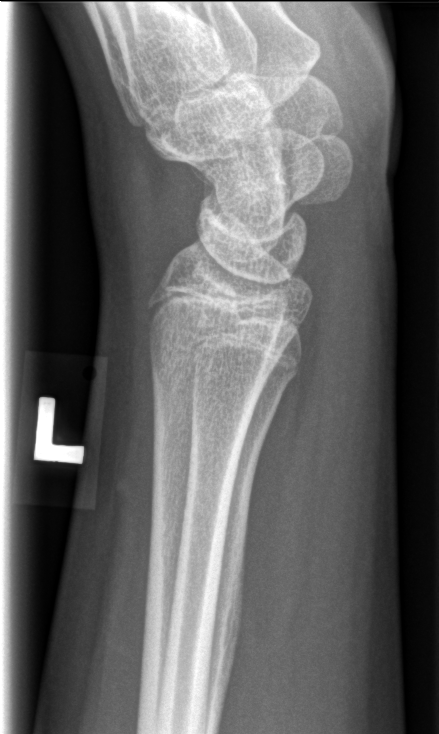

Lat view, left wrist X-ray, pediatric patient (girl, age 15.1), initial study, 439x734.
{
  "fracture": "none labeled"
}